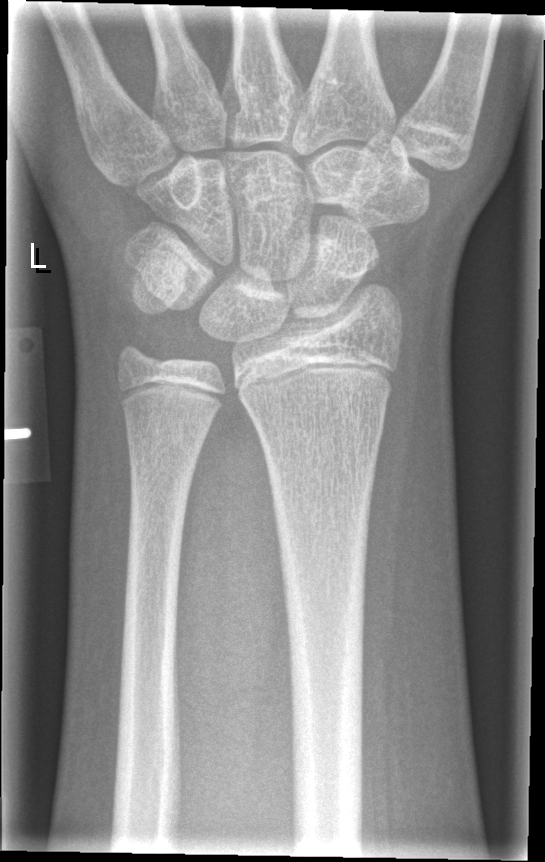

Left wrist plain radiograph of the wrist; AP projection; image size 545x862:
bone fracture: none labeled